PA/AP projection | left pediatric wrist radiograph | age 13.8 y, boy: 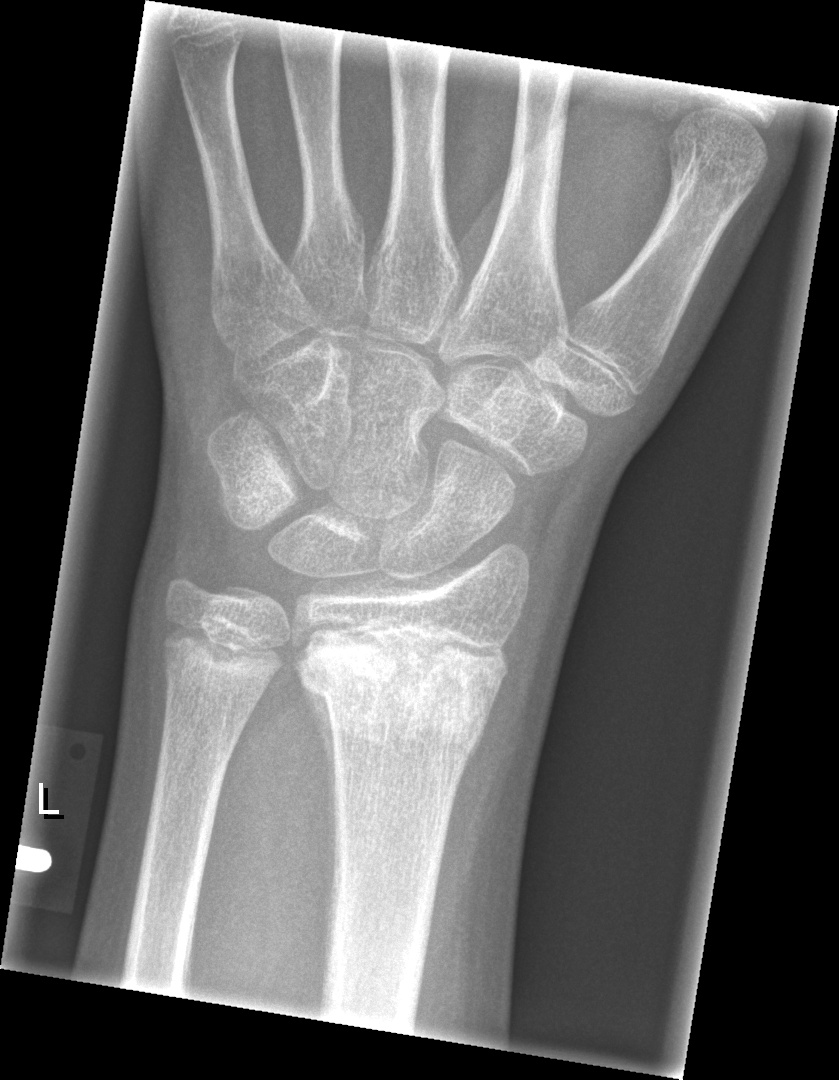
Periosteal reaction = 2 @ (left=309, top=691, right=338, bottom=878); (left=308, top=690, right=335, bottom=883)
Bone fracture = 1 @ (left=298, top=630, right=508, bottom=754)